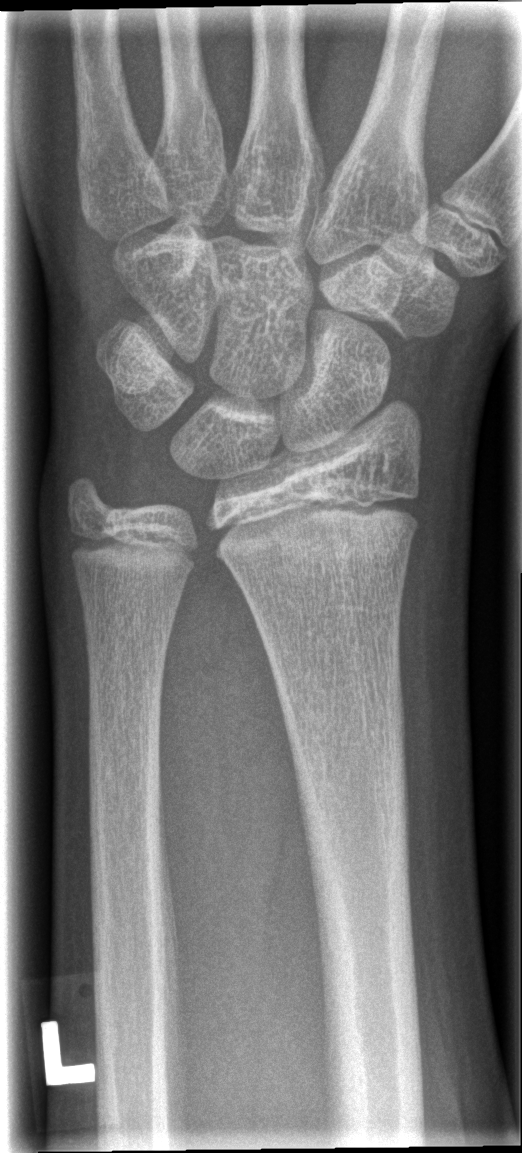 PA projection, Lt wrist XR, diagnosis uncertain:
AO code 23r-E/2.1. Fx: present but not clearly seen in this view.